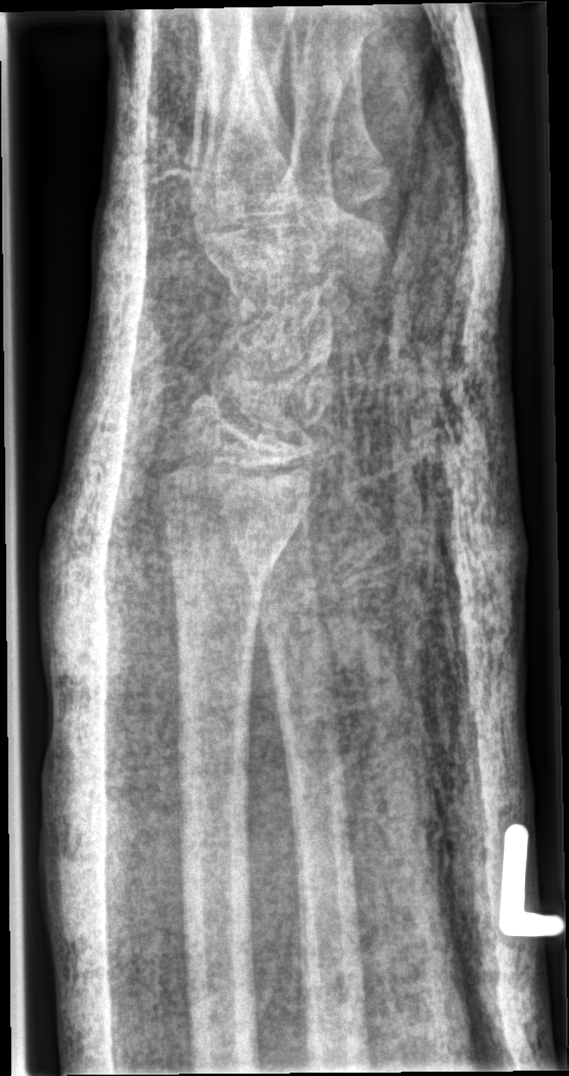
Lat projection; L wrist radiograph; 11.7-year-old female; in cast; 81.9 mm image width:
Fx present but not clearly seen in this view.
AO code 23r-M/3.1.